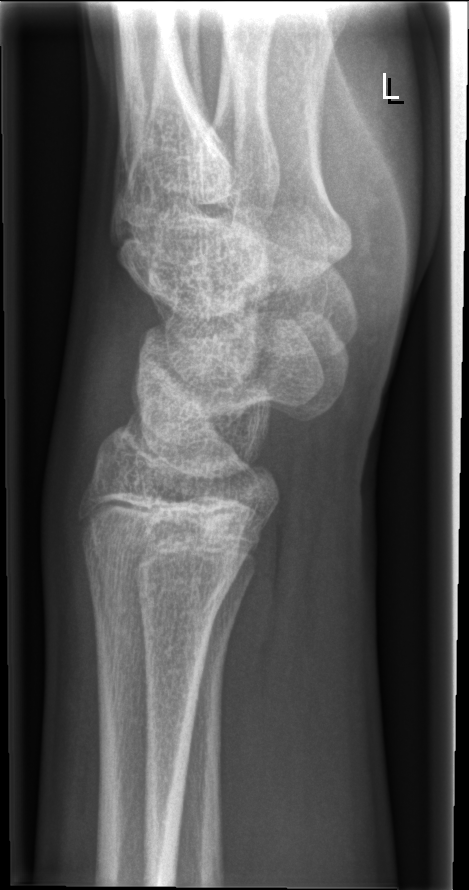 Lat view · L pediatric wrist radiograph · age 15.2 y, boy · index exam · 469x890:
No fracture bounding box.